Lateral view | left pediatric wrist radiograph | 13.2y F | image 68.3 mm wide.

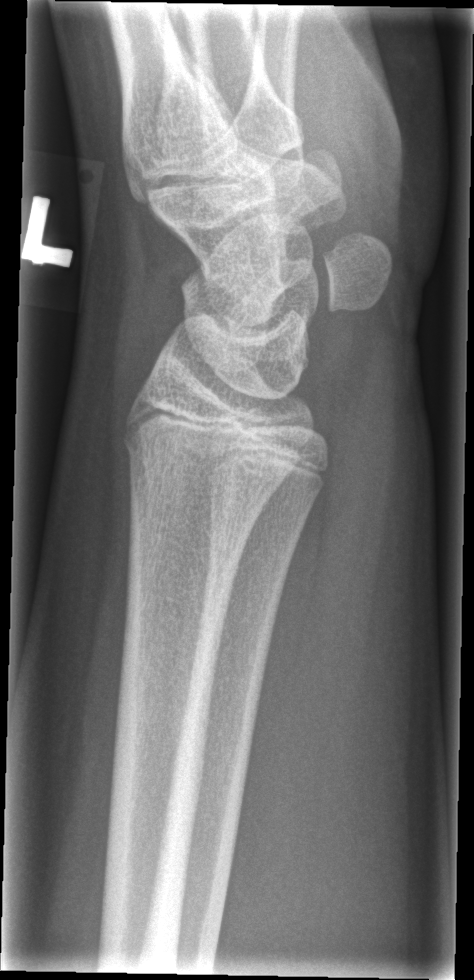

{"fracture": "none labeled"}